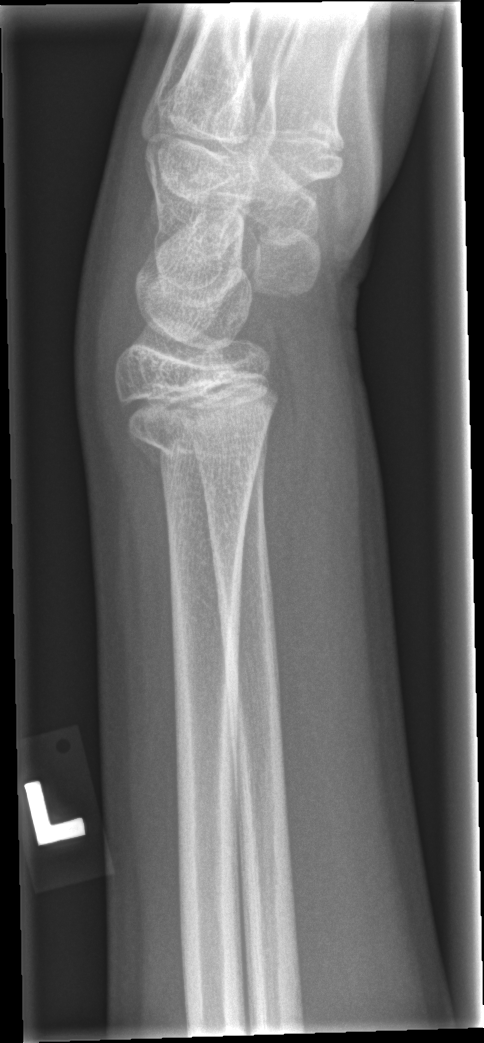 Lateral view, left plain radiograph of the wrist, pediatric patient (female, age 12.1) —
* Fracture identified at <130,415>-<274,480>.
* AO code 23r-M/2.1.